Left wrist plain film · PA/AP projection · follow-up:
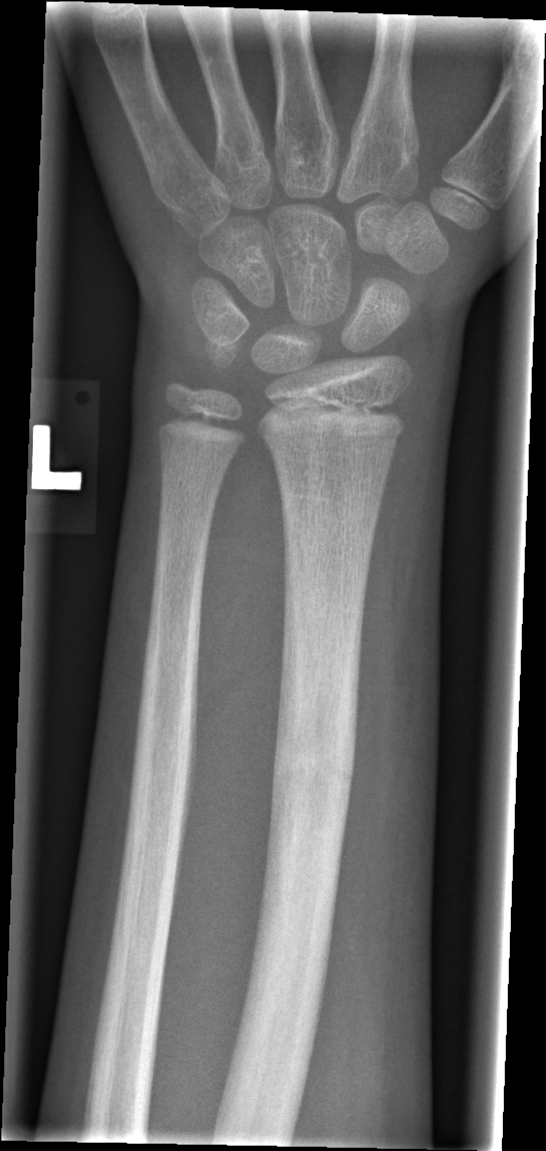

# boxes as x1,y1,x2,y2 (top-left / bottom-right, pixel units)
ao: 22r-D/1.1
fracture: 1 @ [268, 643, 359, 843]